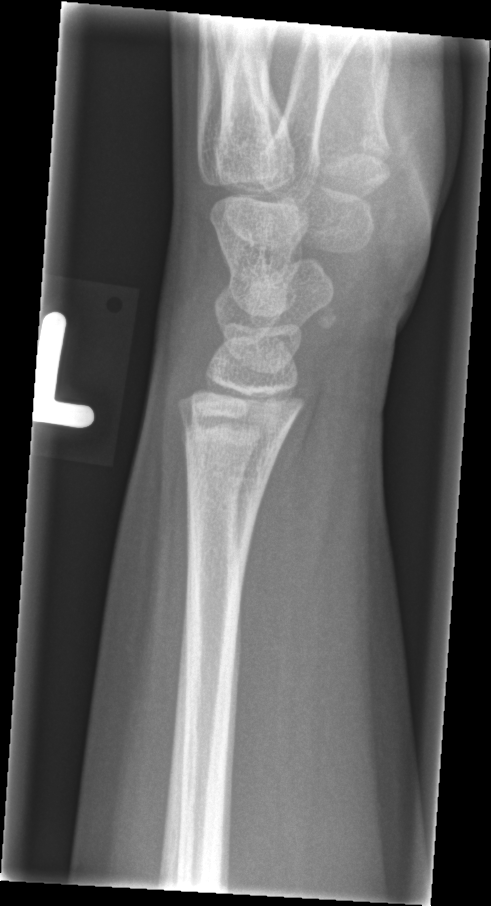 L wrist radiograph | lat projection | presentation radiograph | acquired on Siemens | 70.7 mm image width:
Fracture = none labeled